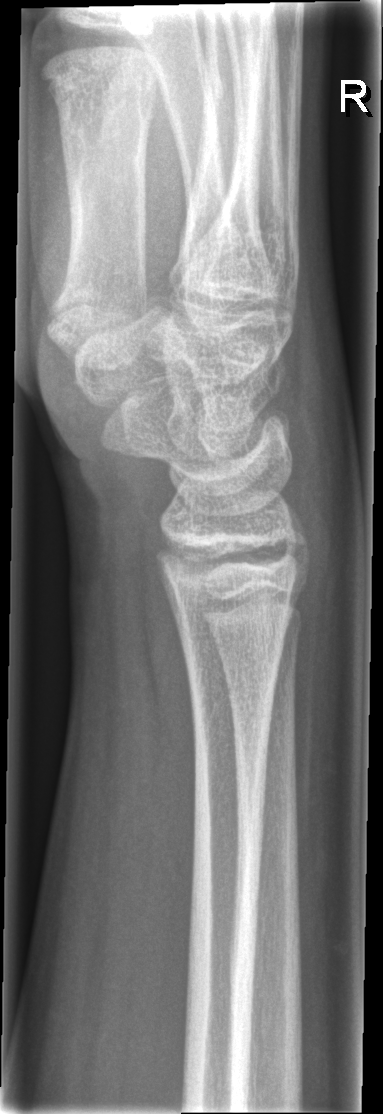

Lateral projection | right wrist radiograph | 12.6-year-old male
* No fracture bounding box.